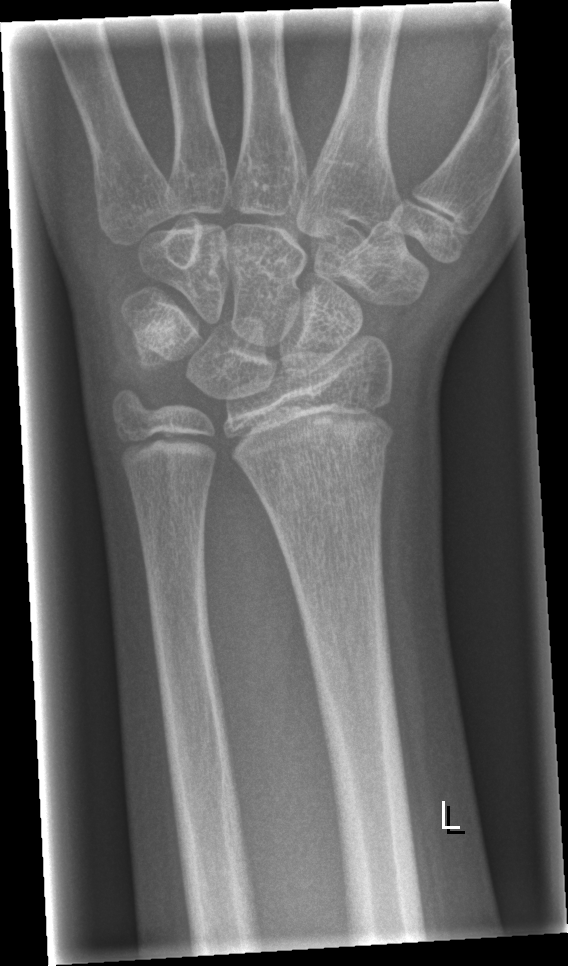 Left wrist pediatric wrist radiograph | PA/AP projection | pediatric patient (female, age 10.1) | Siemens | image size 568x966 —
Fx — [231, 419, 399, 466].